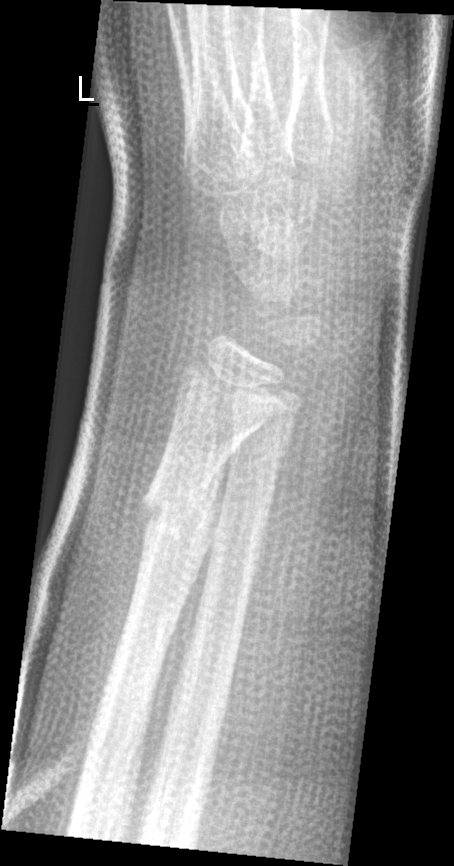 Lt wrist radiograph, lateral projection, cast in situ, detector: Siemens, image width 65.4 mm
FINDINGS — Fx: 138 478 227 534. AO/OTA classification: 23r-M/3.1; 23u-M/2.1.